Rt wrist plain film; PA; 8.7-year-old girl.

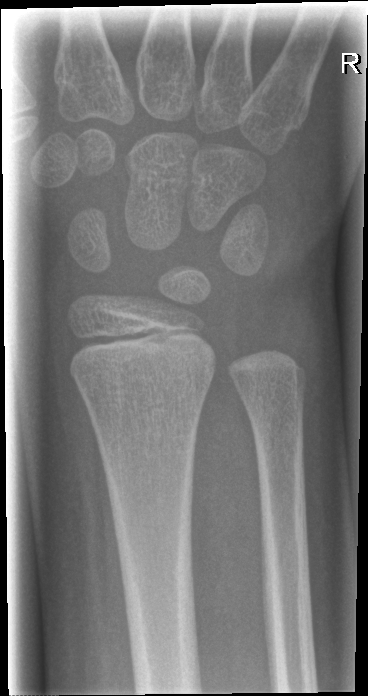 Fx: present but not clearly seen in this view
AO/OTA: 23r-M/2.1